Right wrist X-ray, PA/AP projection, acquired on Siemens, 593 x 1082 px —
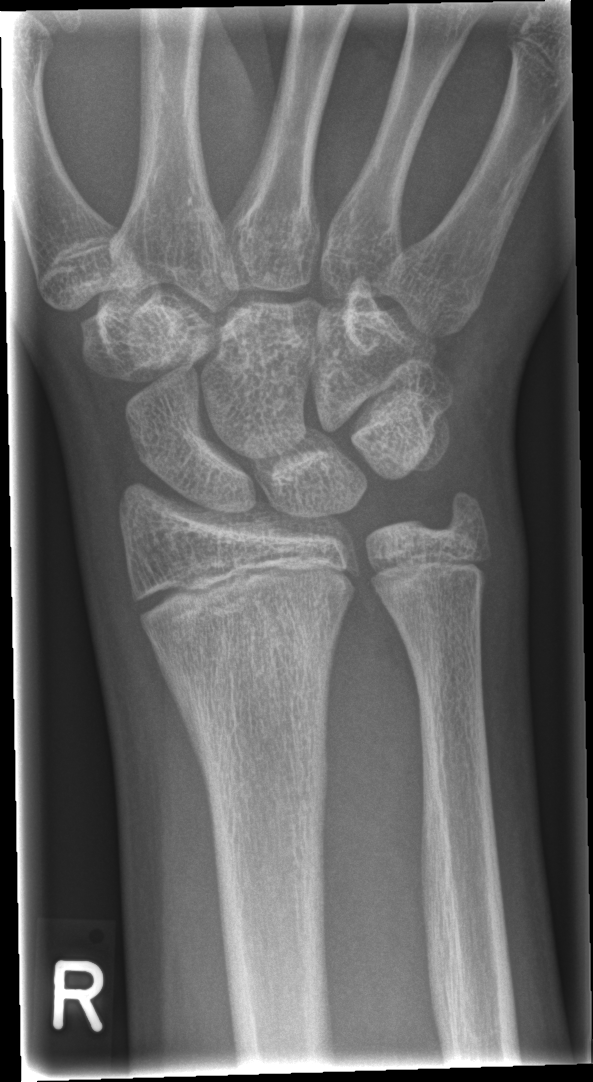 • No fracture bounding box.